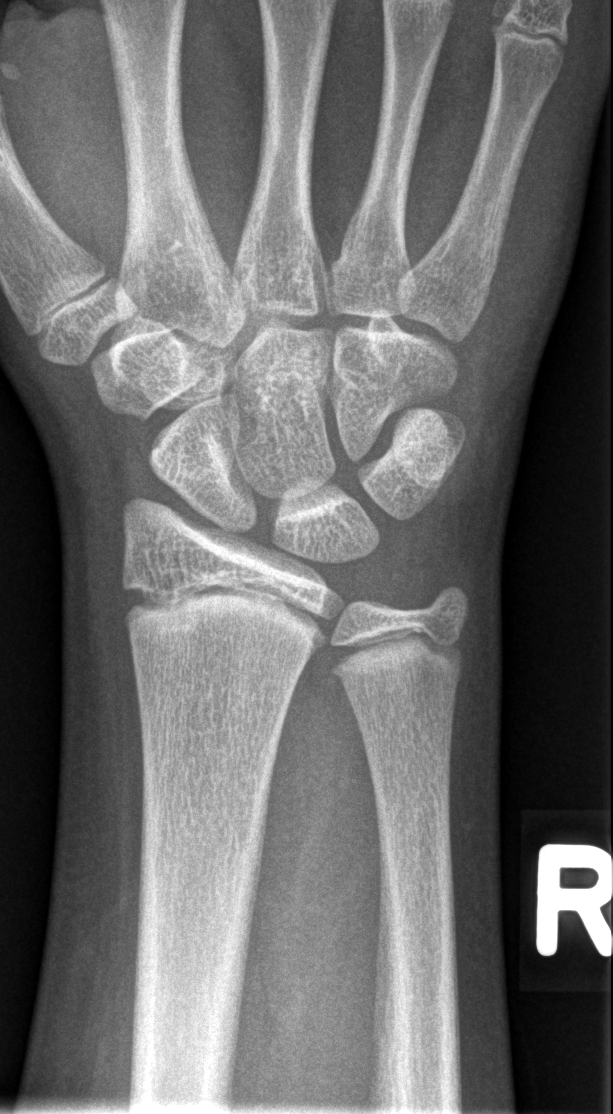

Right wrist XR; PA projection; index exam; diagnosis uncertain:
bone fracture: none labeled